L plain radiograph of the wrist; PA/AP; imaged through cast

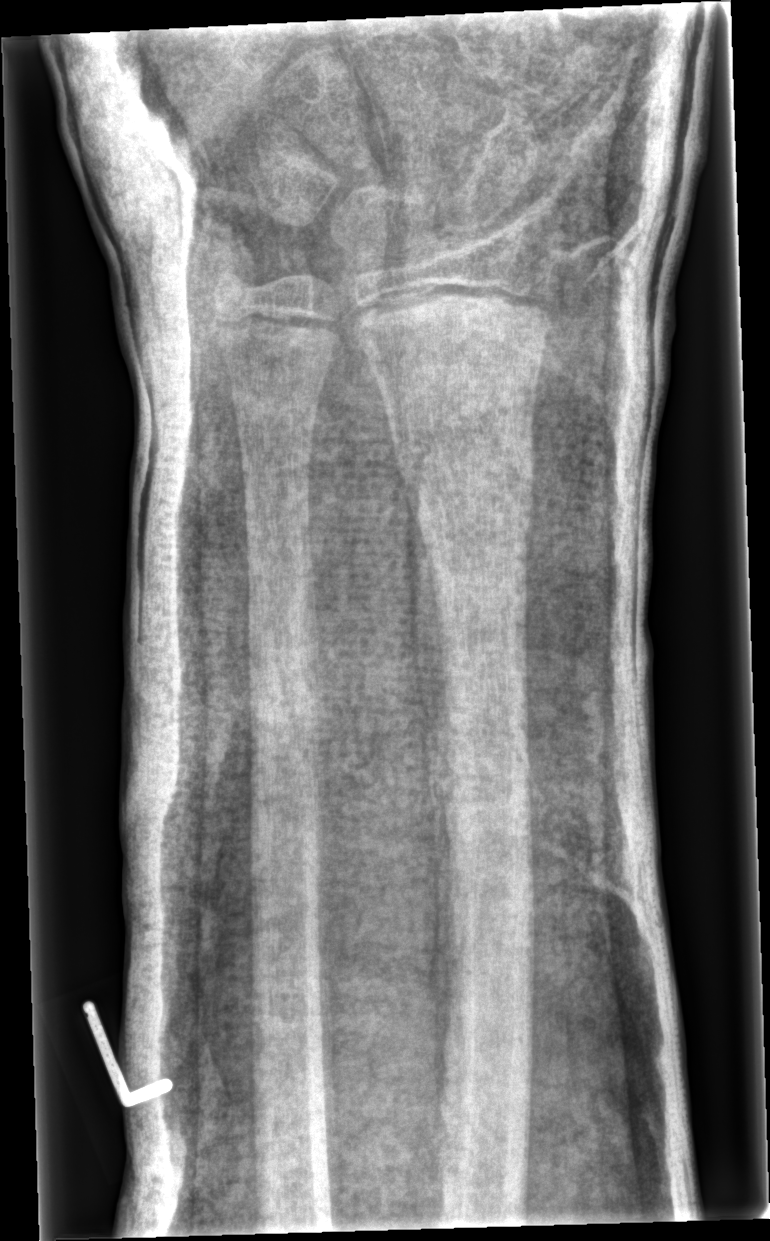

Q: Is there a fracture?
A: One Fx at <393,427>-<538,550>
Q: AO code?
A: AO/OTA classification: 23r-M/2.1; 23u-M/3.1